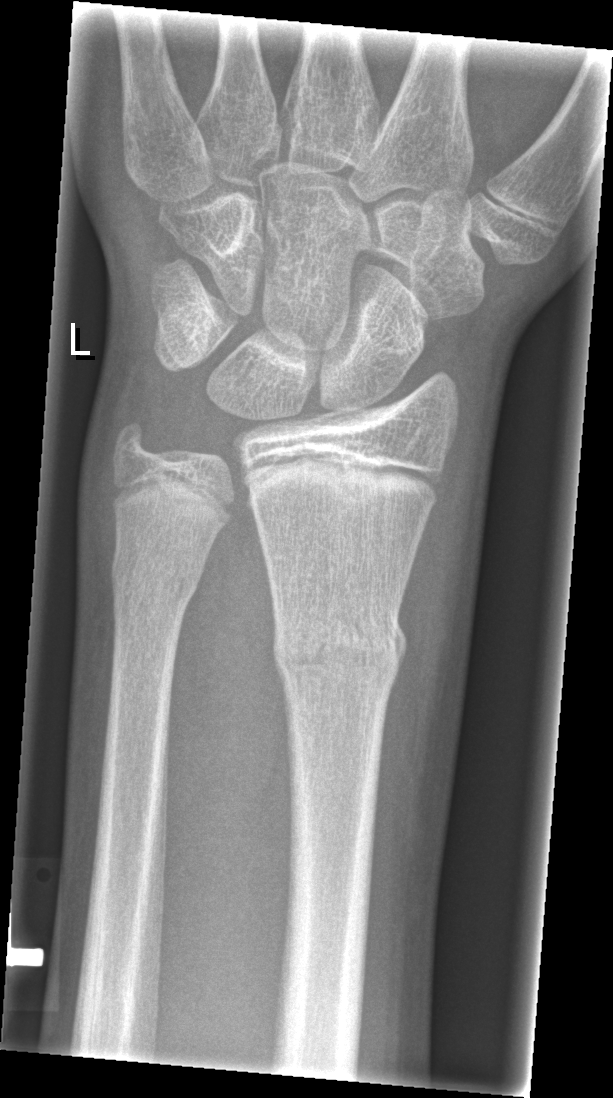
AP projection, left plain radiograph of the wrist, 12.7-year-old male, detector: Siemens, image width 88.3 mm.
(pixel coordinates, top-left origin, xyxy)
AO code: 23-M/2.1
bone fracture: 2 @ 268 595 410 698 | 105 541 209 621